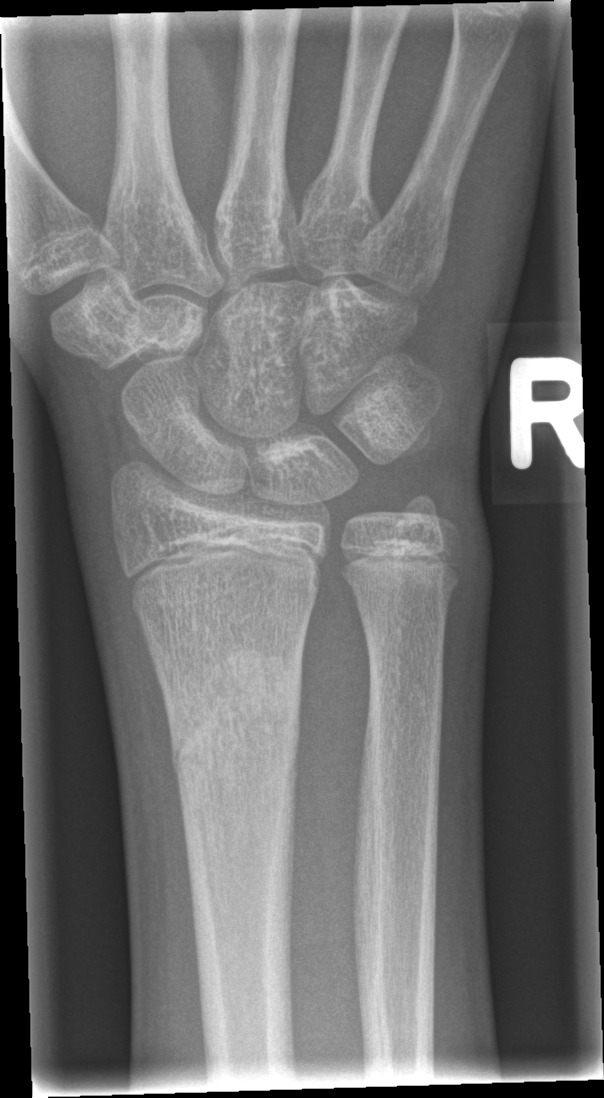 R wrist radiograph; AP view; 15.8y M; follow-up
(bounding boxes in image-pixel xyxy)
AO code: 23r-M/2.1
Fracture: [167, 642, 308, 800]